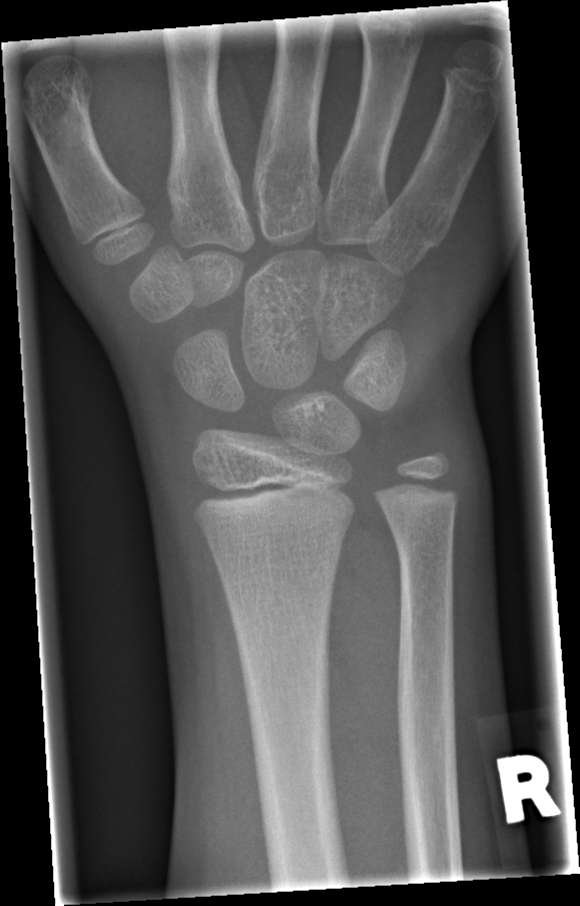 Posteroanterior view | Rt pediatric wrist radiograph | index exam —
FINDINGS: Fracture present, though not clearly seen in this view. AO/OTA classification: 23r-M/2.1.